Left wrist pediatric wrist radiograph · PA view · 8.9-year-old male · imaged through cast —

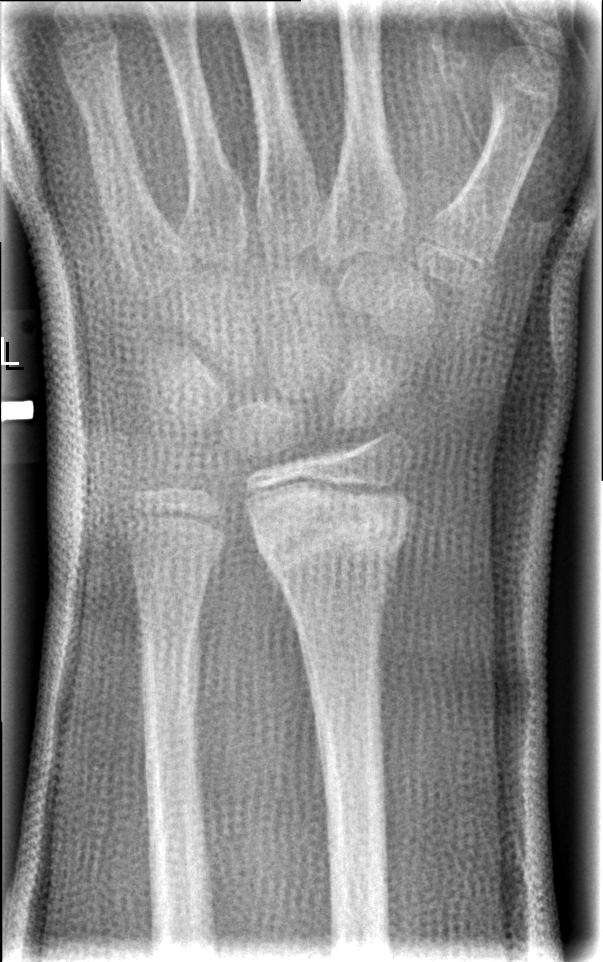

* Pixel coordinates, top-left origin, xyxy.
* Fx: [242, 479, 418, 587].
* AO code 23r-M/3.1; 23u-M/2.1.